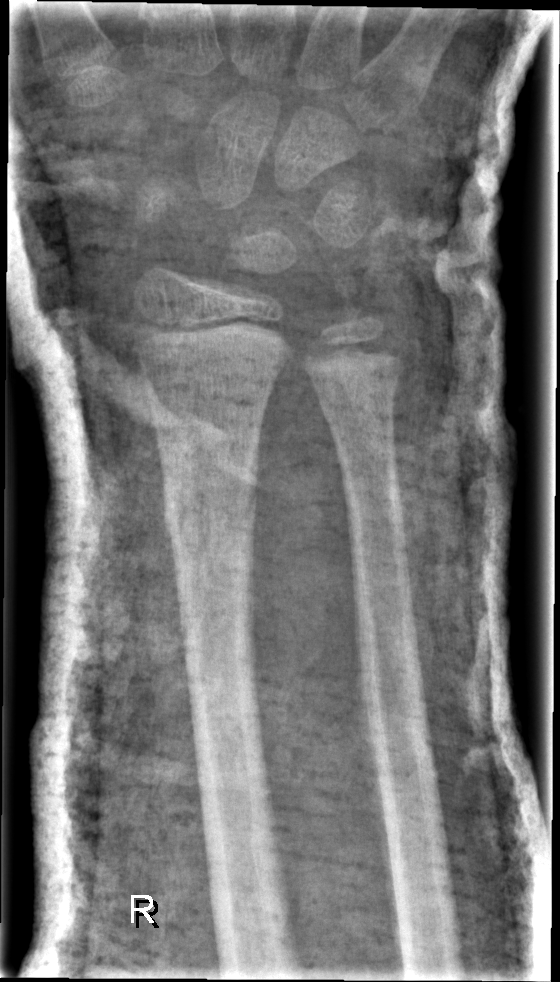 Posteroanterior view; right wrist XR; age 8.4 y, boy; imaged through cast; 560x982 —
- Boxes as x1,y1,x2,y2 (top-left / bottom-right, pixel units).
- Fracture identified at [160, 465, 264, 550] [311, 357, 409, 426].
- AO/OTA classification: 23r-M/3.1; 23u-M/2.1.